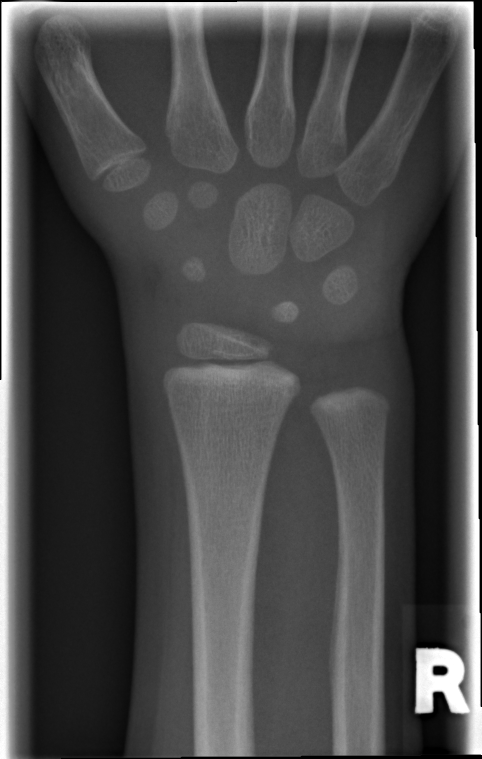

Rt wrist X-ray · PA/AP view · 69.4 mm image width · 482x759 —
No fracture annotation.